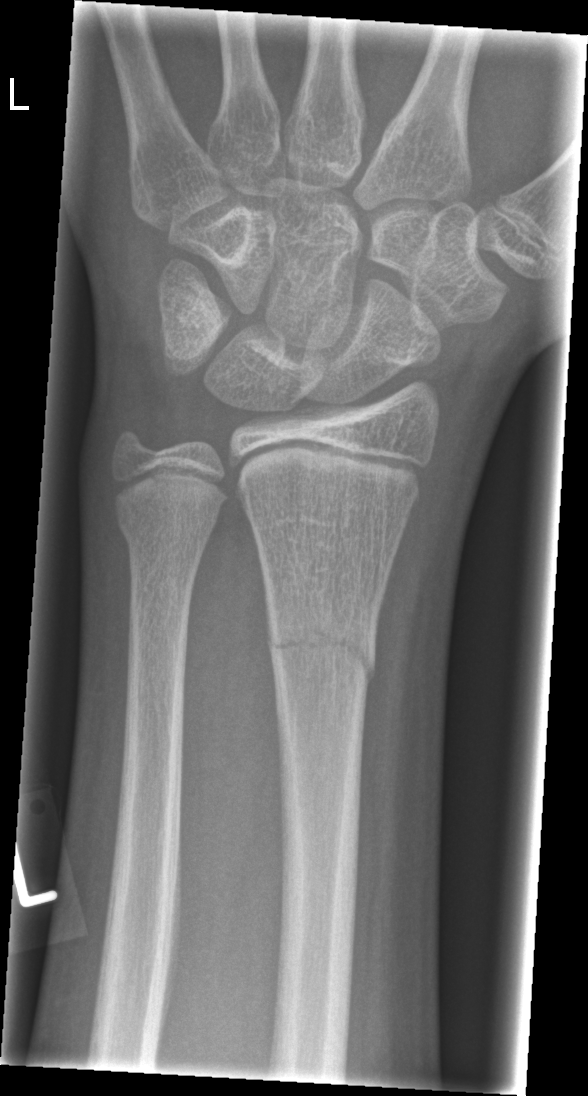 L wrist X-ray | posteroanterior projection | 14.2-year-old boy | image 84.7 mm wide —
Pixel coordinates, top-left origin, xyxy.
AO code 23r-M/3.1; 23u-M/2.1.
Two bone fractures at [x1=263, y1=596, x2=380, y2=695], [x1=115, y1=498, x2=226, y2=563].